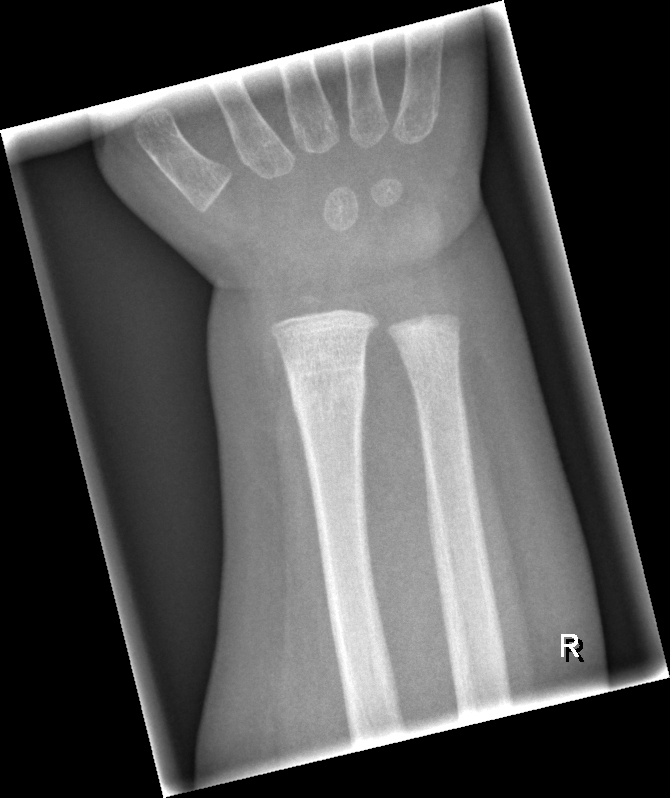

R pediatric wrist radiograph, PA projection, 1.6y M.
  ao: 23-M/2.1
  fracture: 2 @ (281, 364, 376, 420), (396, 328, 463, 376)